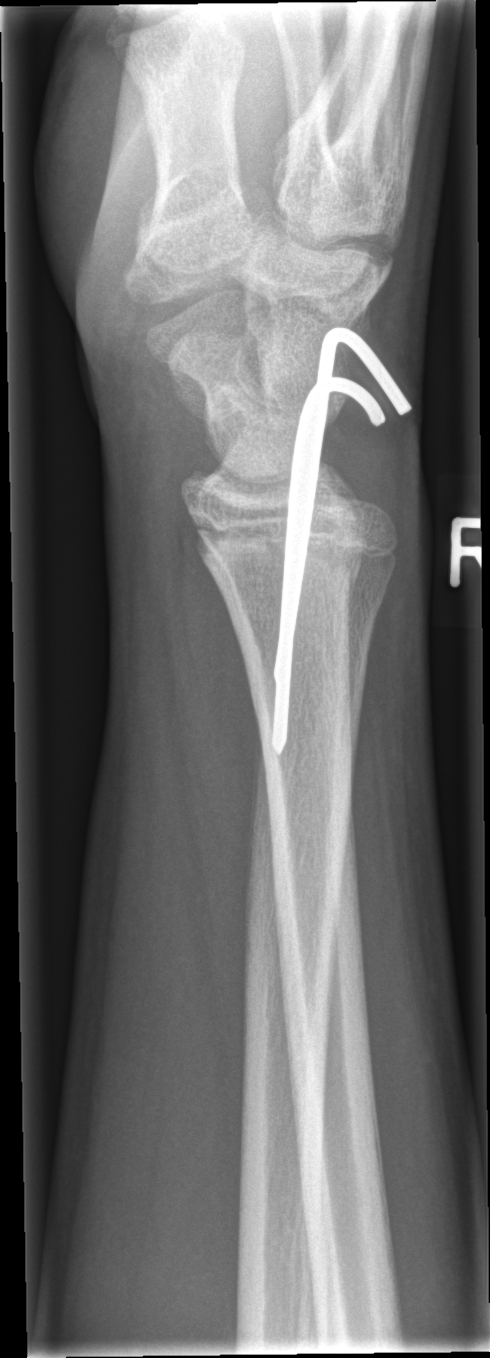
Right wrist XR · lateral projection · pediatric patient (male, age 15.6).
• AO code 23r-E/2.1; 23u-E/7.
• Metal: 269 326 413 756.
• Fx: 186 508 369 606.